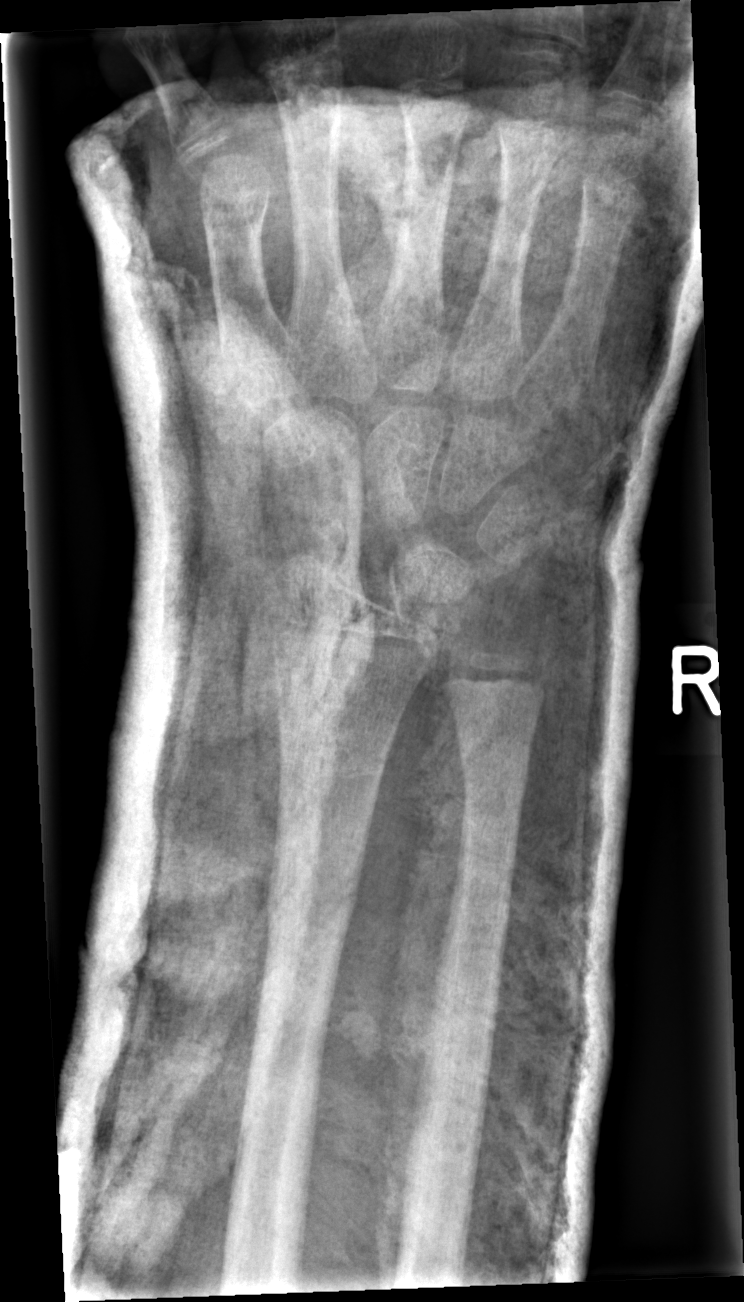
R plain radiograph of the wrist · posteroanterior view
Two bone fractures at bbox(258, 823, 372, 944) bbox(447, 728, 533, 792). AO/OTA classification: 22r-D/4.1; 23u-M/2.1.